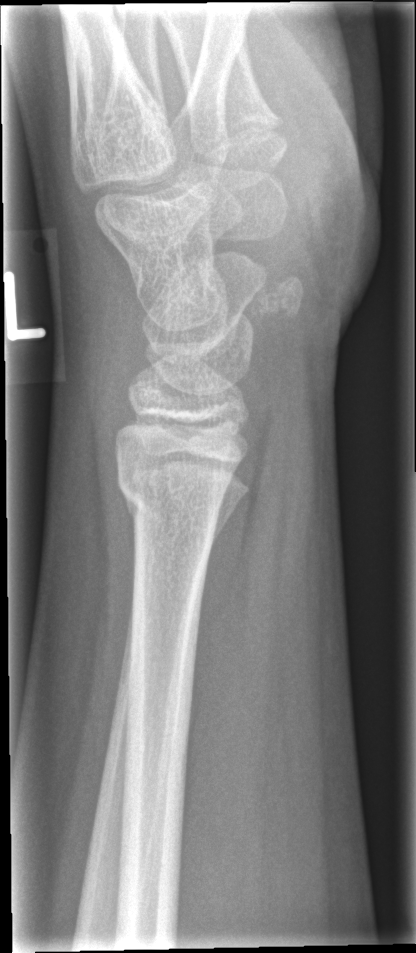
Lt wrist plain film; lat; 9.6y M; index exam; acquired on Siemens; 416x953
Bounding boxes in image-pixel xyxy. Fracture classified AO/OTA 23-M/2.1. One fracture at <114,463>-<231,531>.